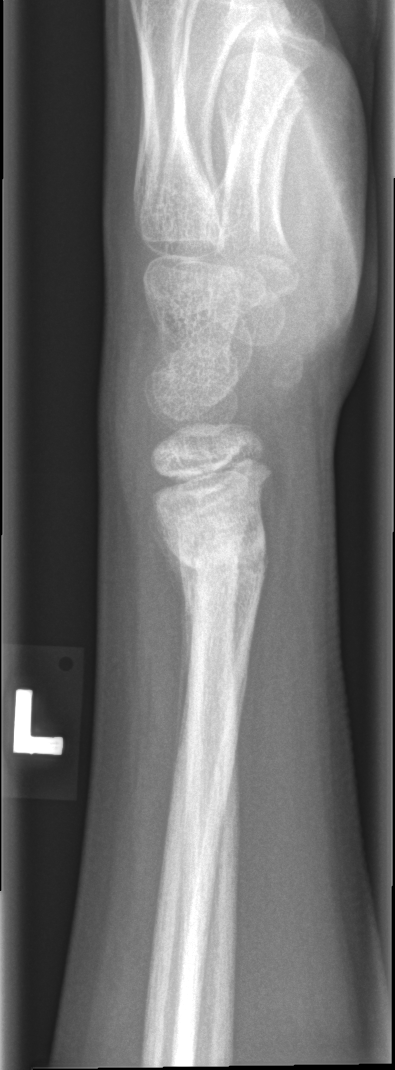

Lat projection | left wrist XR | Siemens.
Findings: (bounding boxes in image-pixel xyxy) Periosteal new bone identified at 154,525,195,778. Fracture identified at 156,507,270,595. Fracture classified AO/OTA 23r-M/3.1; 23u-M/2.1. Decreased bone density (osteopenia).